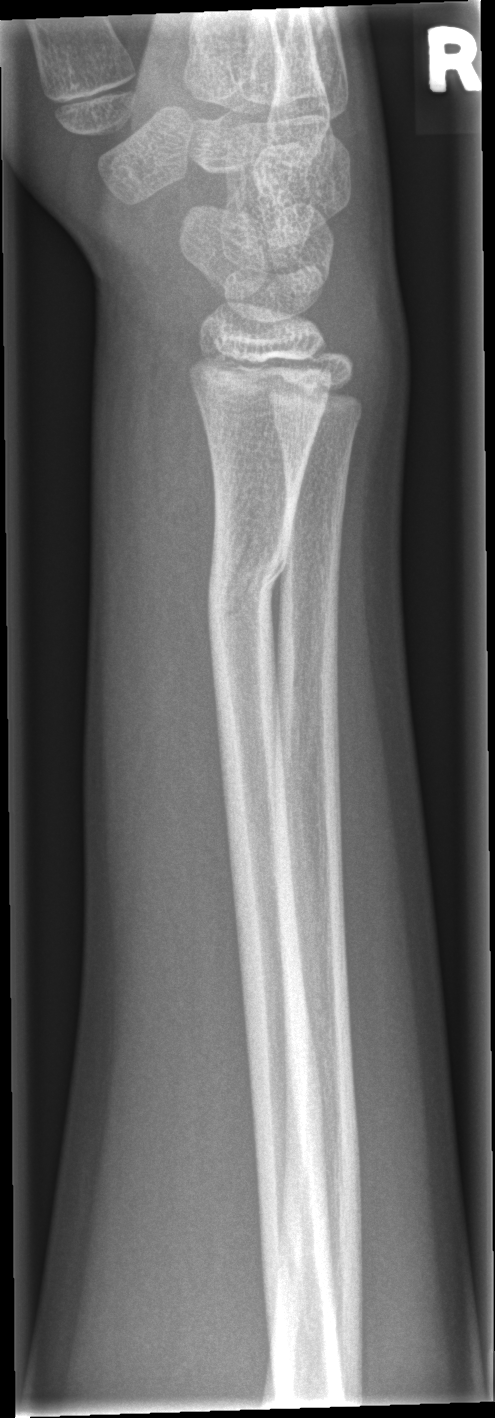 Right wrist pediatric wrist radiograph · lateral · 10.6y M · detector: Siemens —
Coordinates are [x1, y1, x2, y2] in image pixels.
AO code 23-M/2.1.
Positive pronator fat-pad sign — 141 367 222 785.
Two fractures at 204 539 292 643; 268 401 367 450.